Right wrist radiograph | lat | male, 6.7 yo:
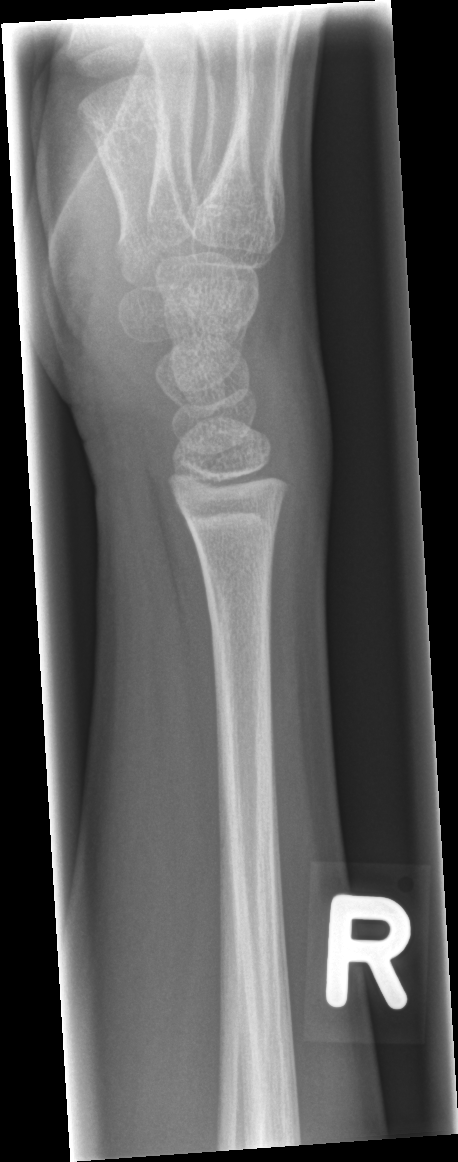
FINDINGS — Soft tissue abnormality identified at [245, 307, 337, 569]. No fracture annotation.